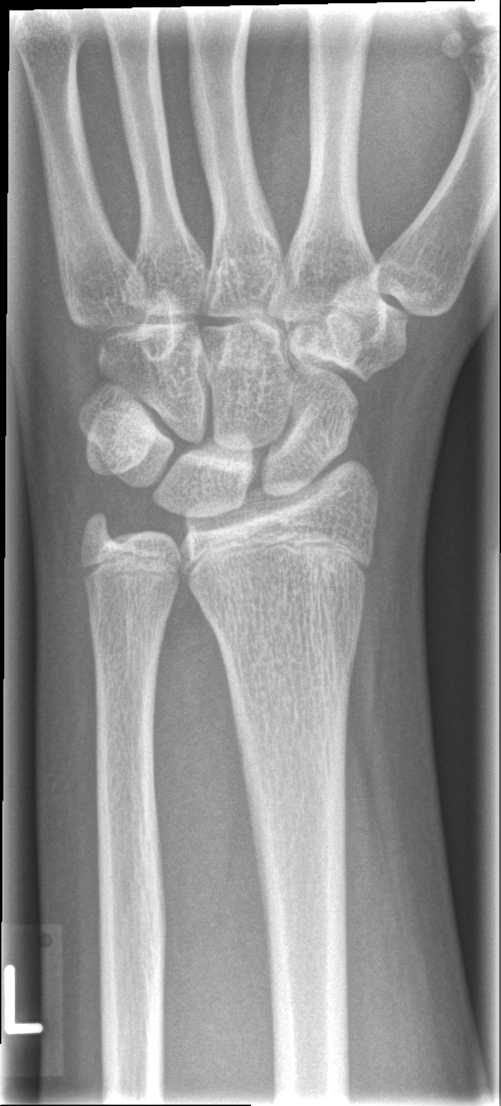
L wrist X-ray, AP, 13.4y F, detector: Siemens —
FINDINGS — No fracture labeled.